Rt wrist X-ray · lat · boy, 8.8 yo: 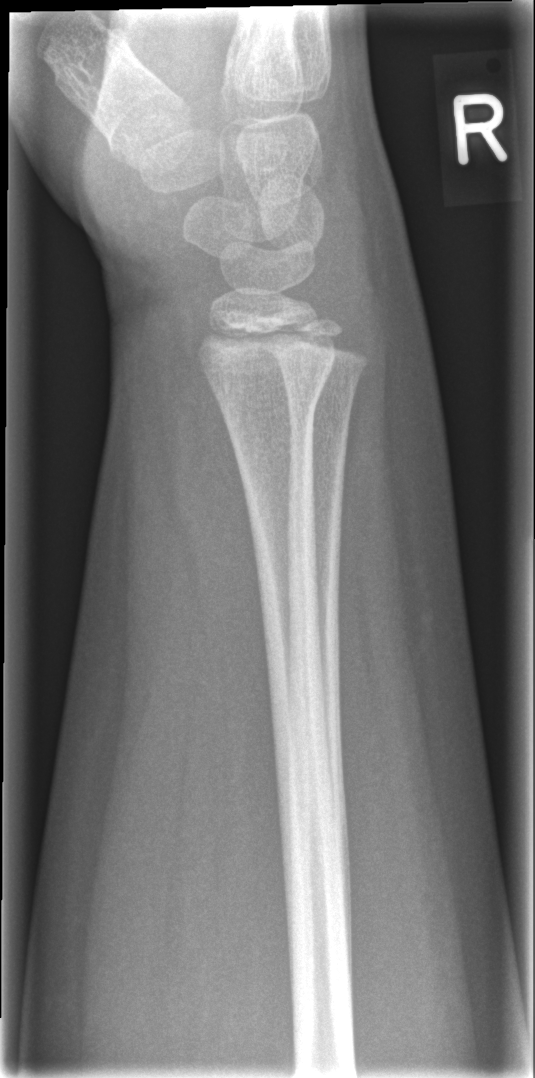
(bounding boxes in image-pixel xyxy)
Q: Locate any fractures.
A: Bone fracture — <213,352>-<339,436>